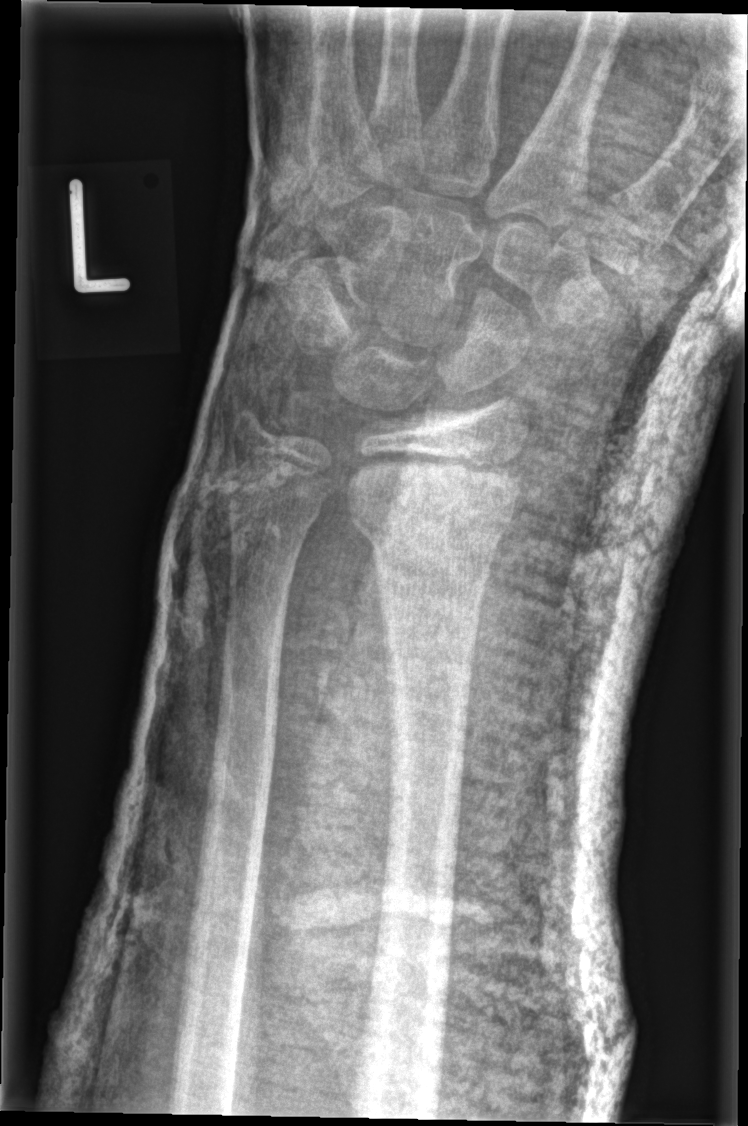 PA; left wrist X-ray; imaged through cast:
Findings: (coordinates are [x1, y1, x2, y2] in image pixels) Fracture: <346,475>-<512,567>, <224,473>-<329,534>.